Frontal view | left wrist plain film | girl, 8.5 yo.
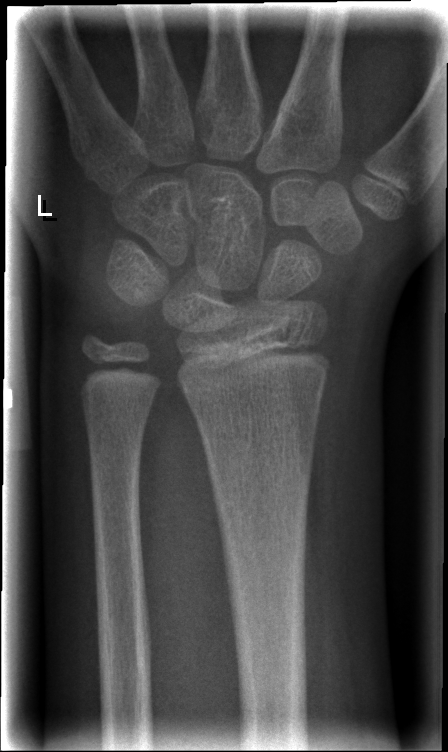 fracture = none labeled